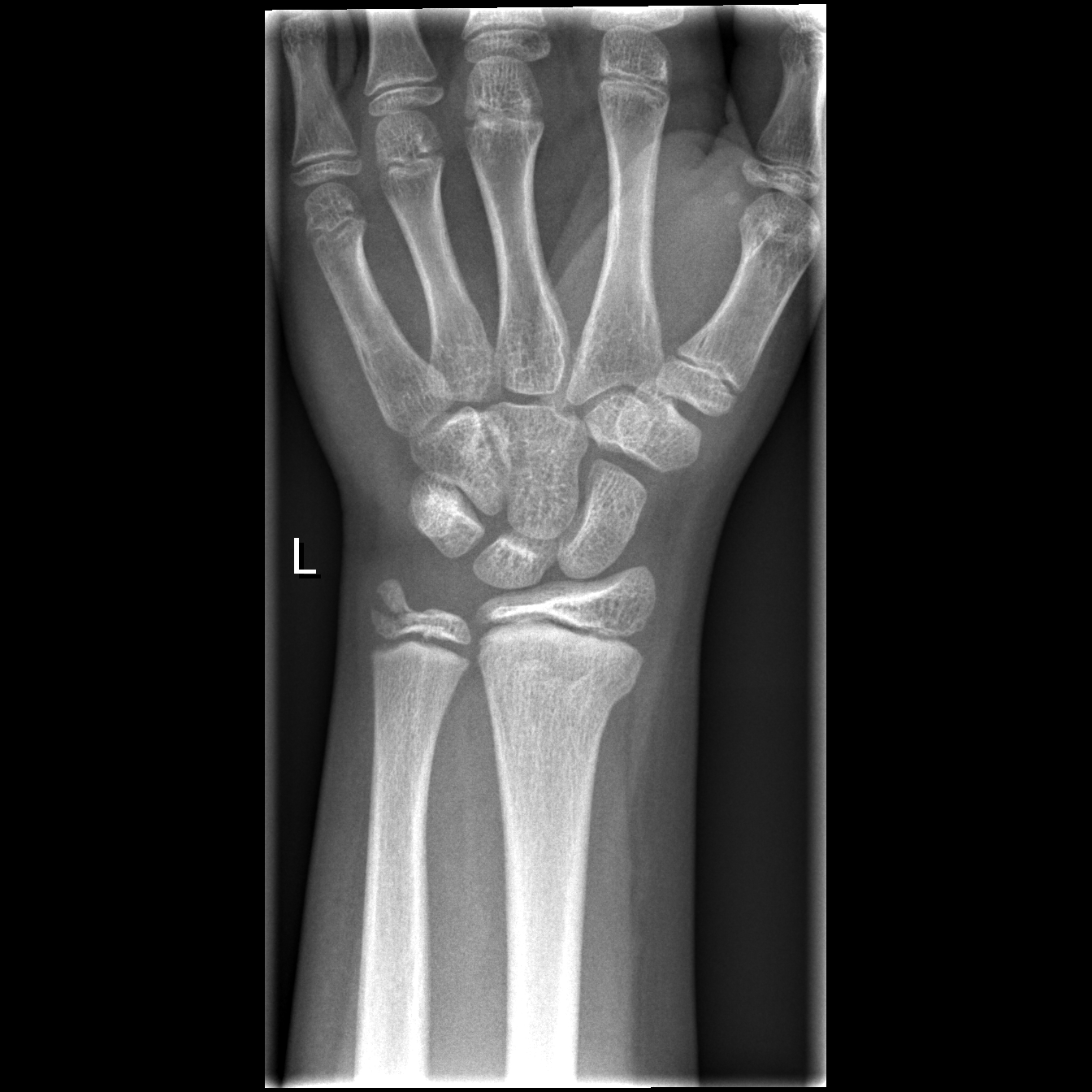 L pediatric wrist radiograph | PA/AP | acquired on Agfa | 1092 x 1092 px:
bone fracture: bbox(477, 640, 645, 711) bbox(362, 571, 426, 635)